Right wrist plain radiograph of the wrist; PA projection; age 15.4 y, male
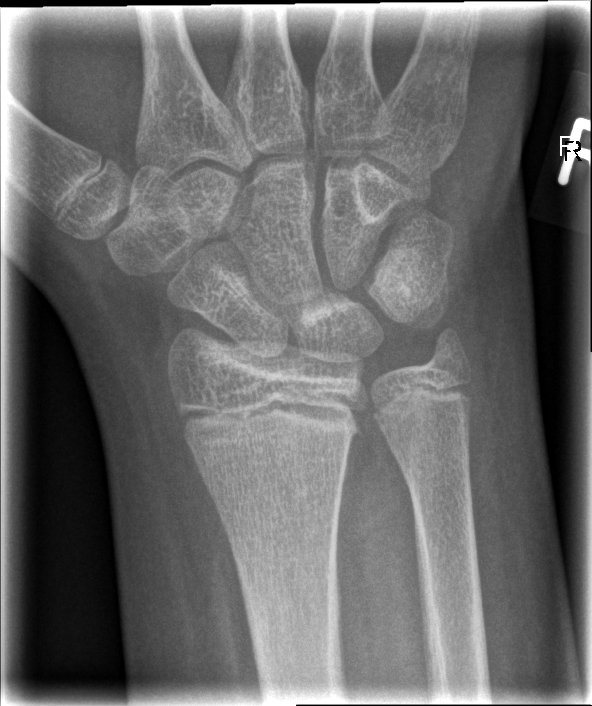
Fracture = none labeled